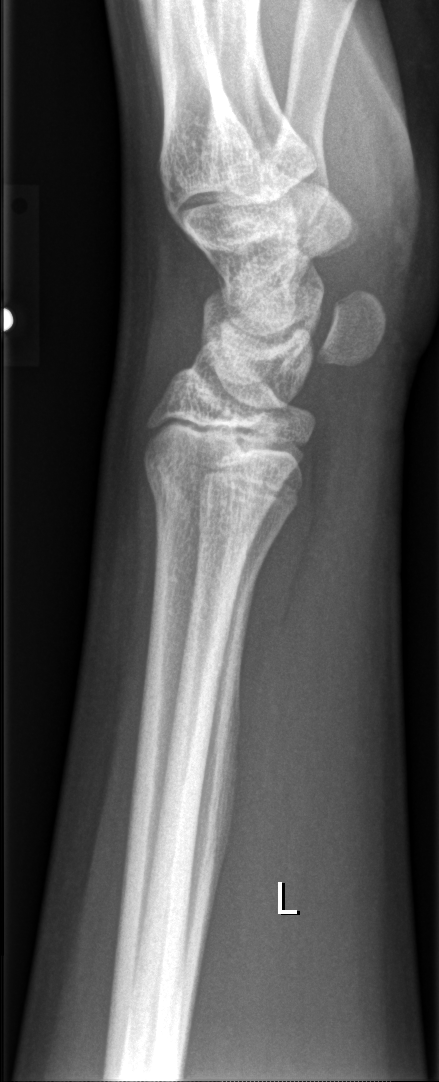

L wrist XR | lateral projection —
Bone fracture — [x1=143, y1=459, x2=267, y2=543].